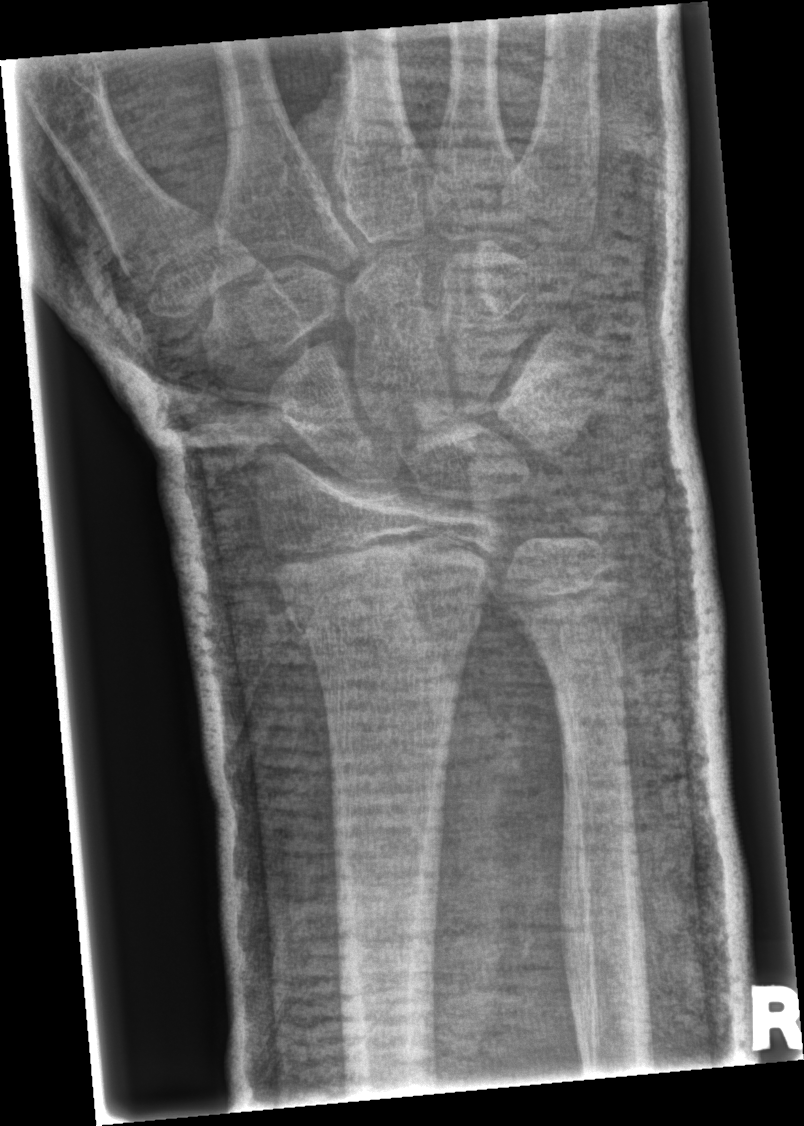

AP projection, Rt plain radiograph of the wrist, imaged through cast —
Pixel coordinates, top-left origin, xyxy.
Fracture classified AO/OTA 23r-M/2.1; 23u-E/3.
Fx: (left=282, top=573, right=487, bottom=655); (left=560, top=502, right=625, bottom=568).